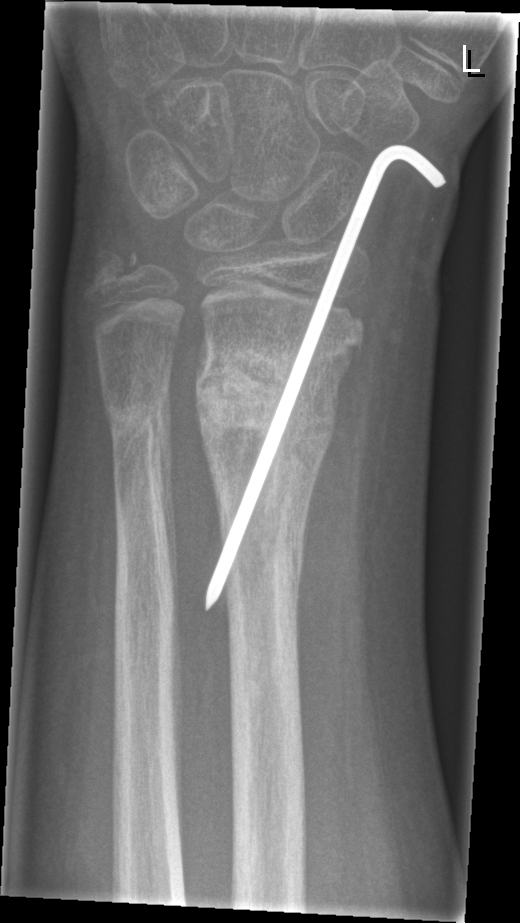

Left wrist plain radiograph of the wrist · PA/AP view · subsequent exam · Siemens · 74.9 mm image width:
metallic hardware: 1 @ bbox(204, 143, 449, 615)
osteopenia: present
AO code: 23-M/3.1; 23u-E/7
bone fracture: bbox(194, 332, 352, 449) bbox(100, 373, 174, 444) bbox(85, 237, 148, 294)